Lt wrist plain film · frontal projection · 6.4y M · initial study: 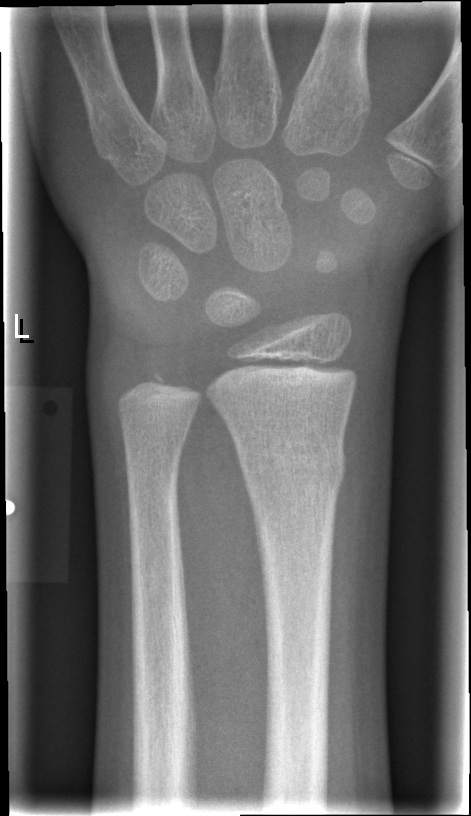 {"fracture": "1 @ <233,430>-<350,501>"}